PA | L pediatric wrist radiograph | 576 by 1016 pixels —
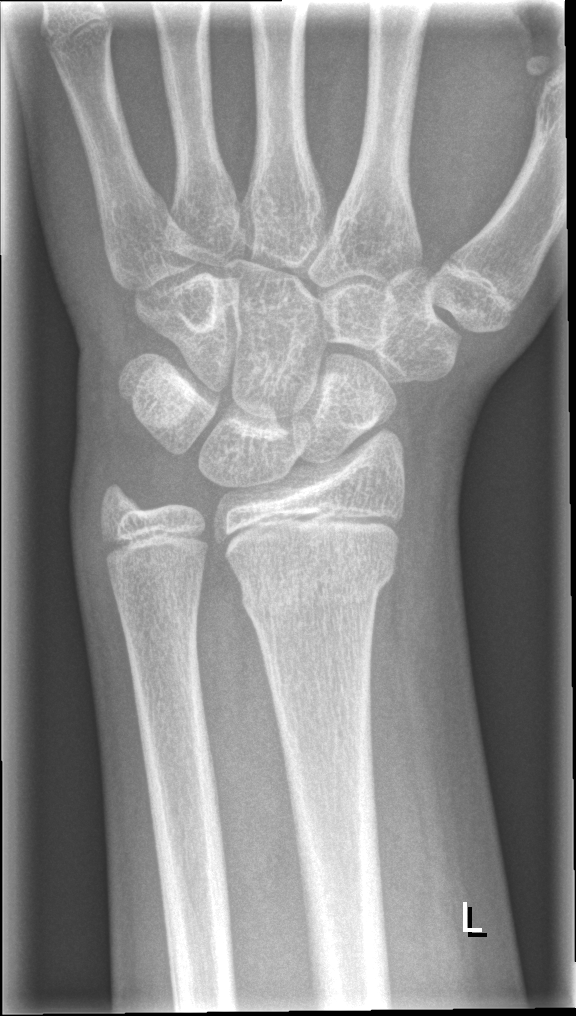

# coordinates are [x1, y1, x2, y2] in image pixels
ao: 23r-M/2.1
fracture: (238, 549, 398, 623)